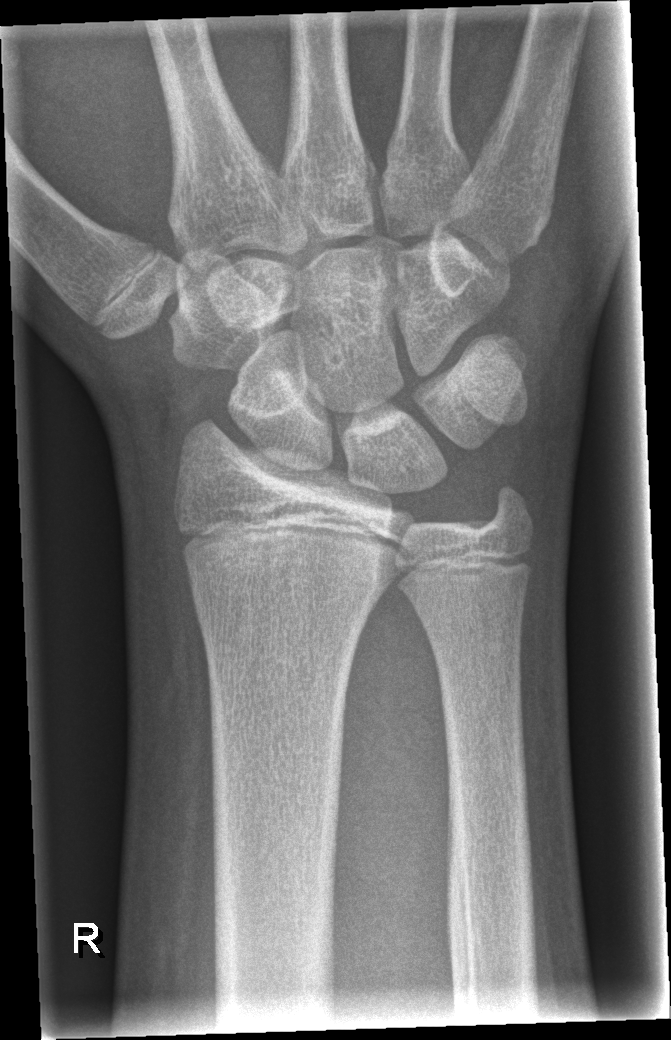

Rt plain radiograph of the wrist, posteroanterior projection, 671 x 1040 px.
Bone fracture = none labeled